L wrist X-ray, PA view, 2.2-year-old female 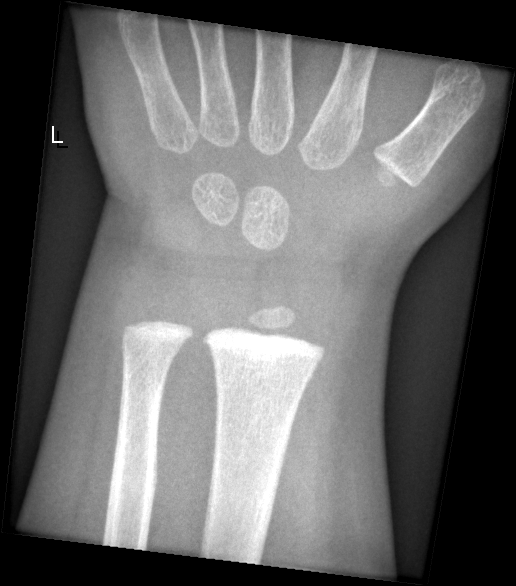 Findings: Fracture: none labeled.